L wrist radiograph, lat, 14.3y M, subsequent exam, acquired on Siemens, image 77.2 mm wide. 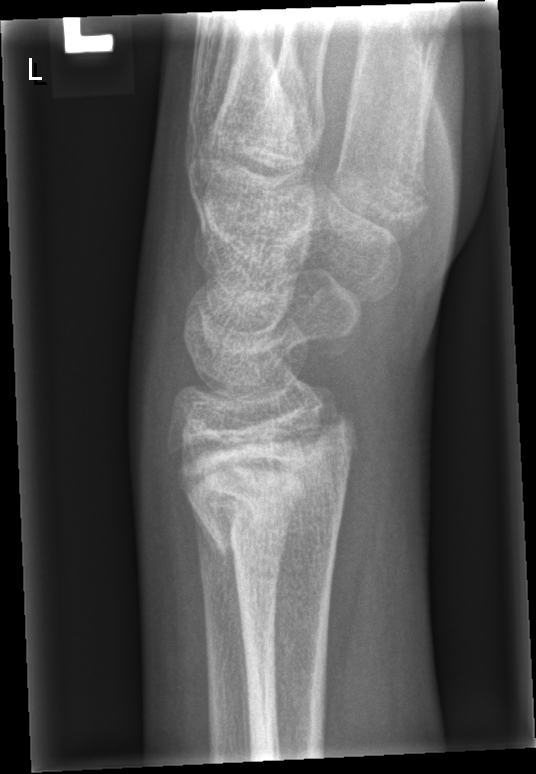 bone fracture: (left=171, top=414, right=360, bottom=564)
osteopenia: present